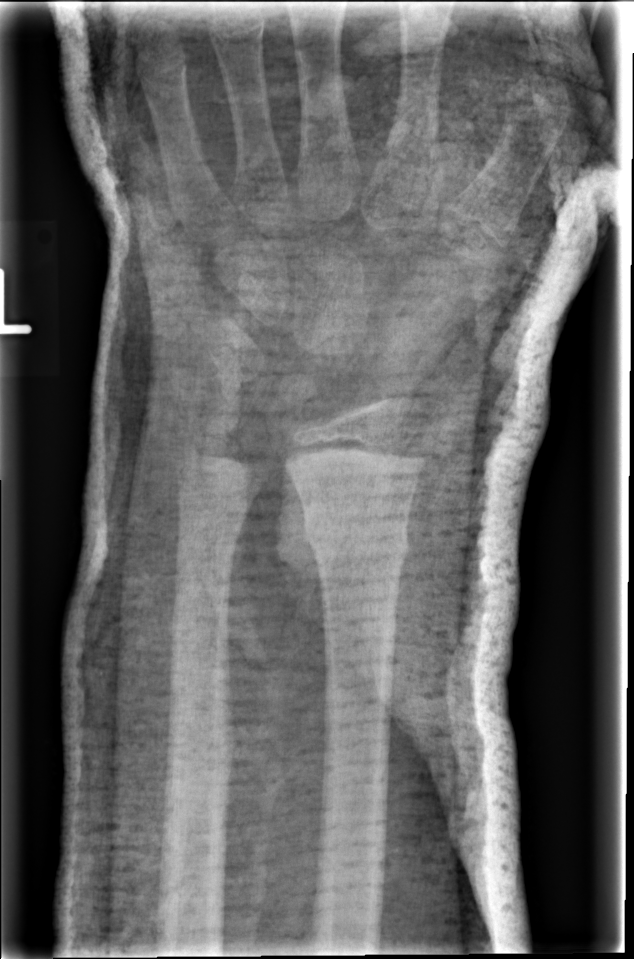

Left wrist XR | PA | 6.4-year-old boy | in cast:
Coordinates are [x1, y1, x2, y2] in image pixels.
Fracture — (300, 505, 413, 572).